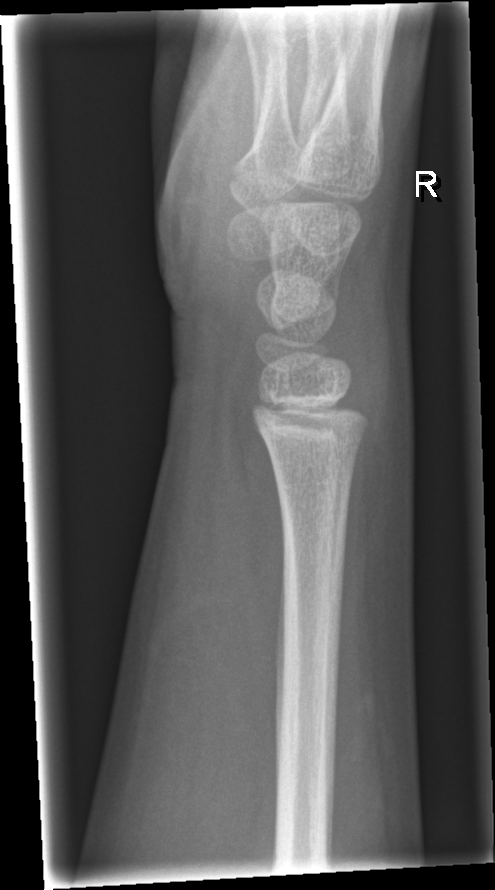

Right wrist radiograph | lateral projection | 7.3y F | index exam —
FINDINGS — Fx: none.